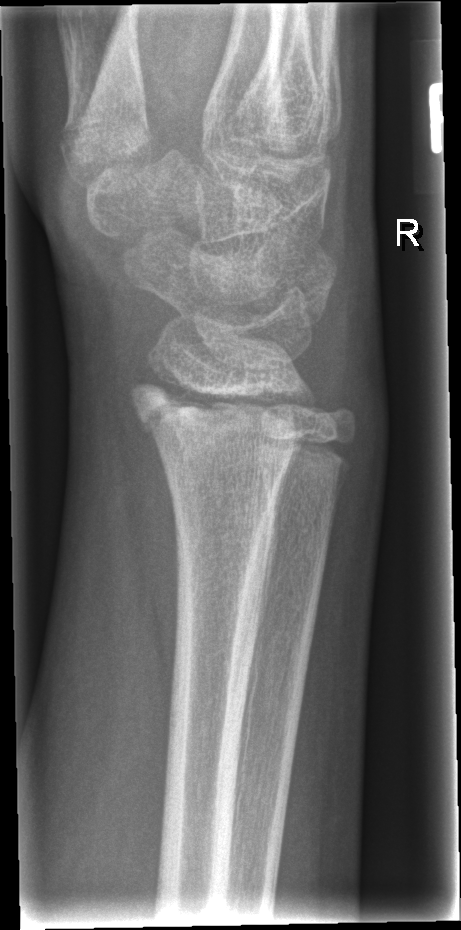

Right wrist radiograph, lateral, 13.5-year-old boy:
{"fracture": "[127, 373, 314, 450]"}